Frontal view · left wrist XR · cast present · acquired on Siemens
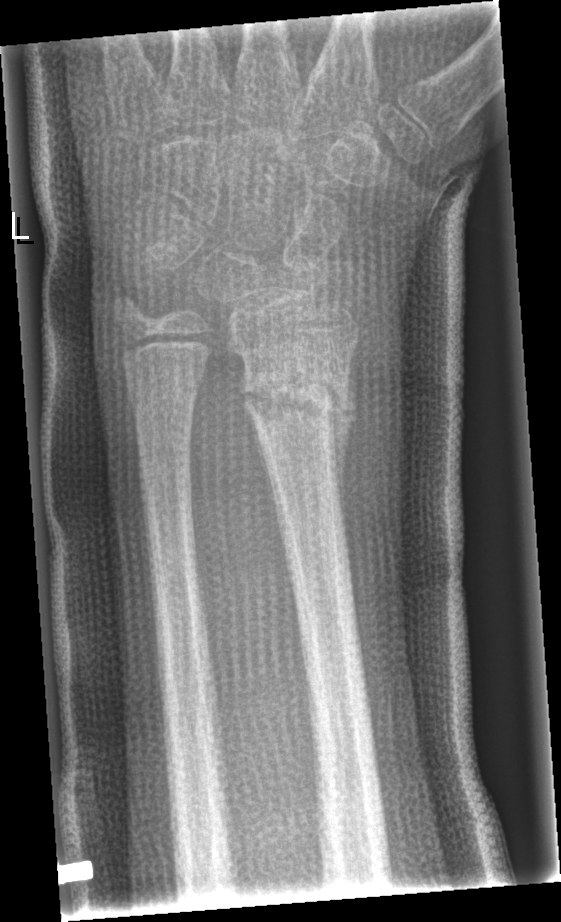 Bone fracture identified at [232, 349, 357, 489] [123, 368, 210, 420].
One periosteal reaction at [330, 349, 358, 526].